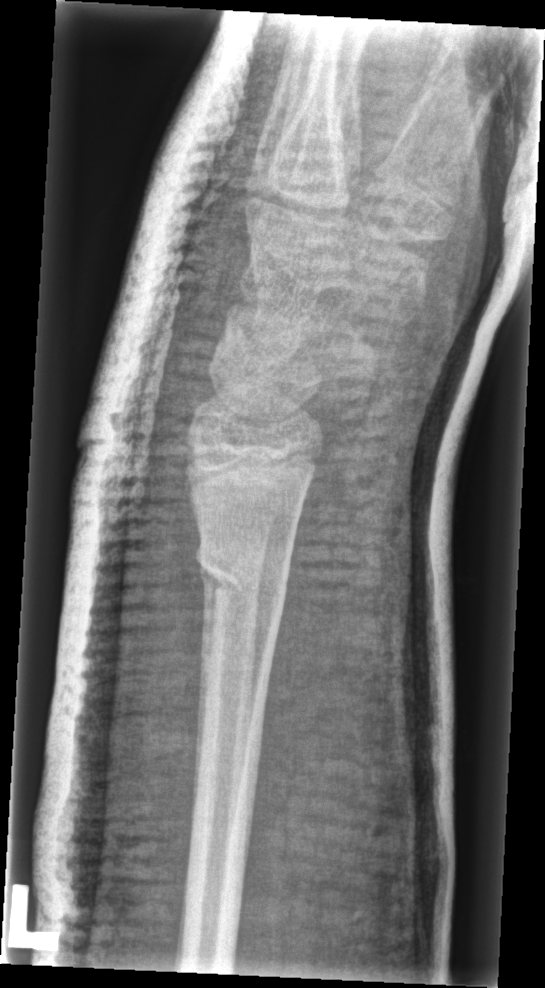
L wrist X-ray; lat; pediatric patient (boy, age 13.8); cast present; detector: Siemens
Boxes as x1,y1,x2,y2 (top-left / bottom-right, pixel units).
AO code 23-M/2.1.
Fx: 194 547 288 602.